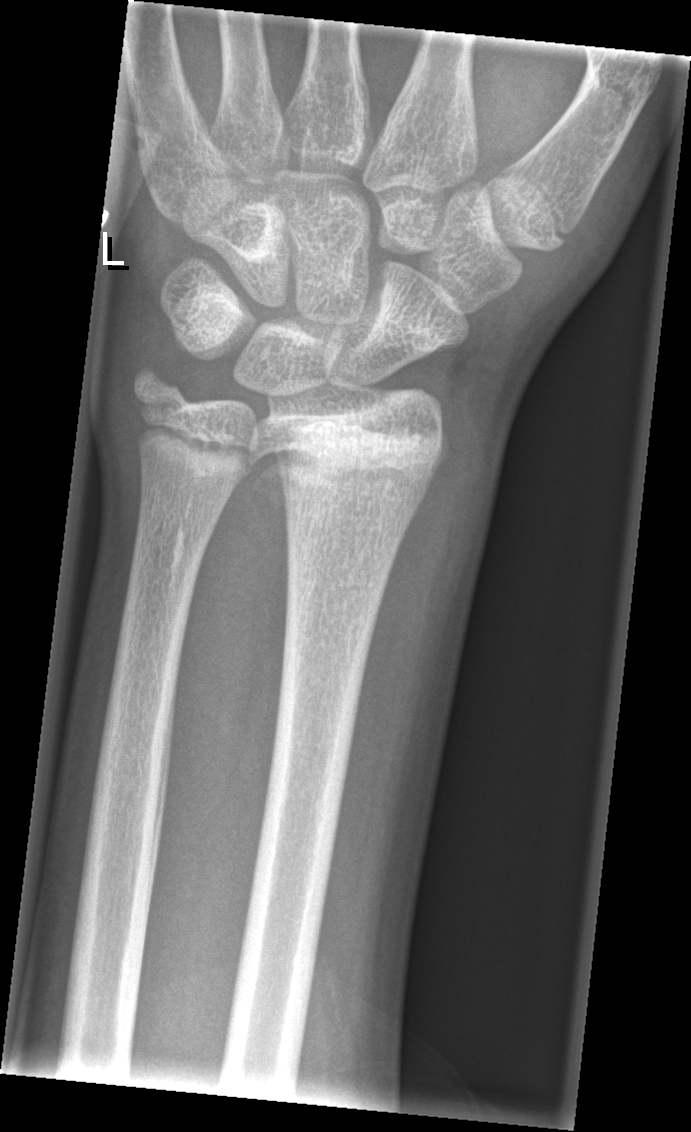

Frontal, left wrist X-ray, 15.1y M:
FINDINGS: Fx — 244 410 450 509
  121 358 203 429. AO/OTA classification: 23r-E/2.1; 23u-E/7.